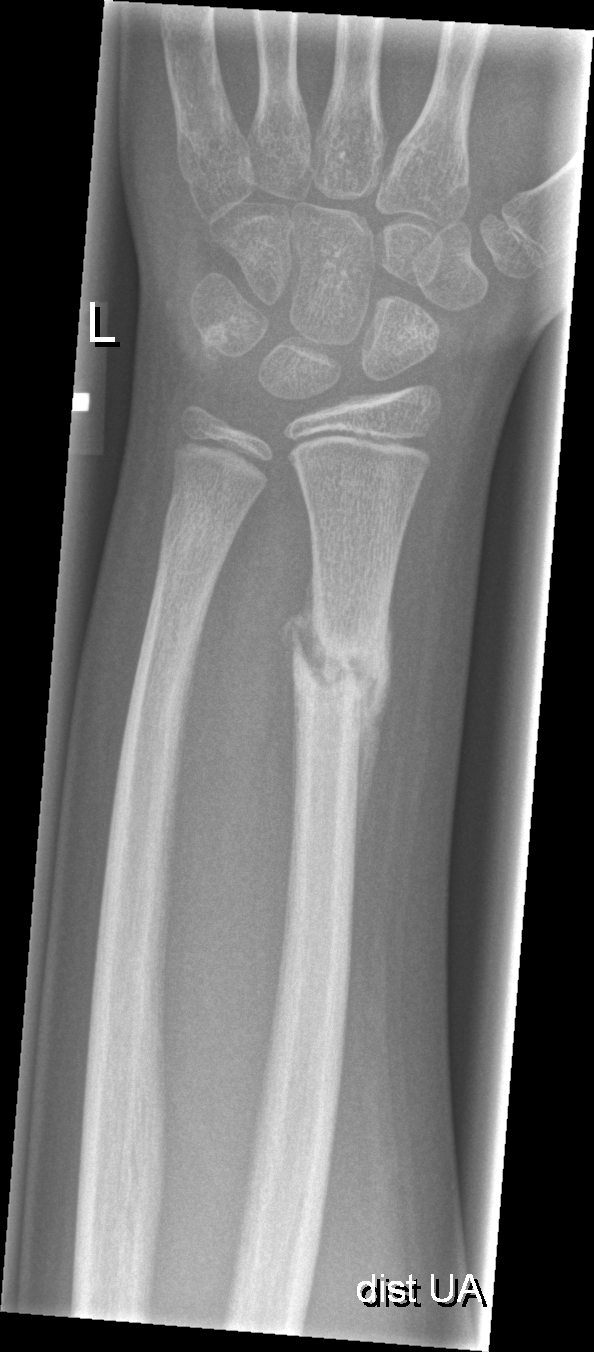

AP projection; left wrist radiograph; 11.1-year-old male —
(bounding boxes in image-pixel xyxy)
Osteopenia = present
Periosteal thickening = 2 @ 354 577 397 877; 275 563 324 676
Fx = 285 606 393 733
  155 485 244 573